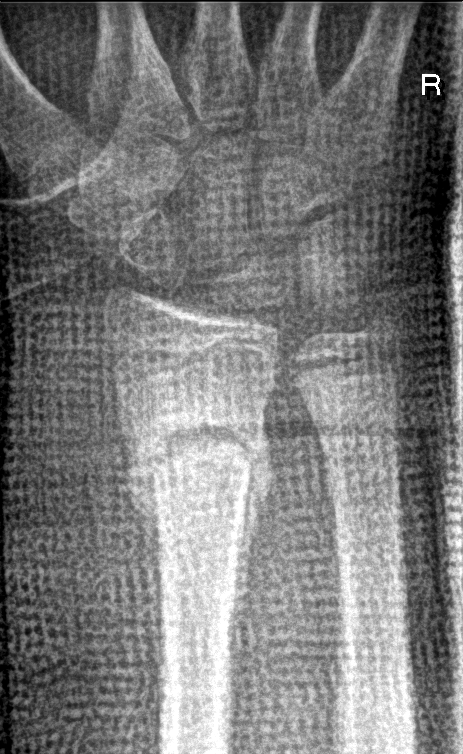 Right wrist radiograph; AP projection; 66.7 mm image width; 463 by 754 pixels
  fracture: 120,413,272,495
  periostealreaction: 2 @ 115,376,162,686 | 231,399,275,681
  ao: 23r-M/3.1; 23u-M/2.1